Lateral view, R wrist plain film, follow-up study, 763 by 1330 pixels: 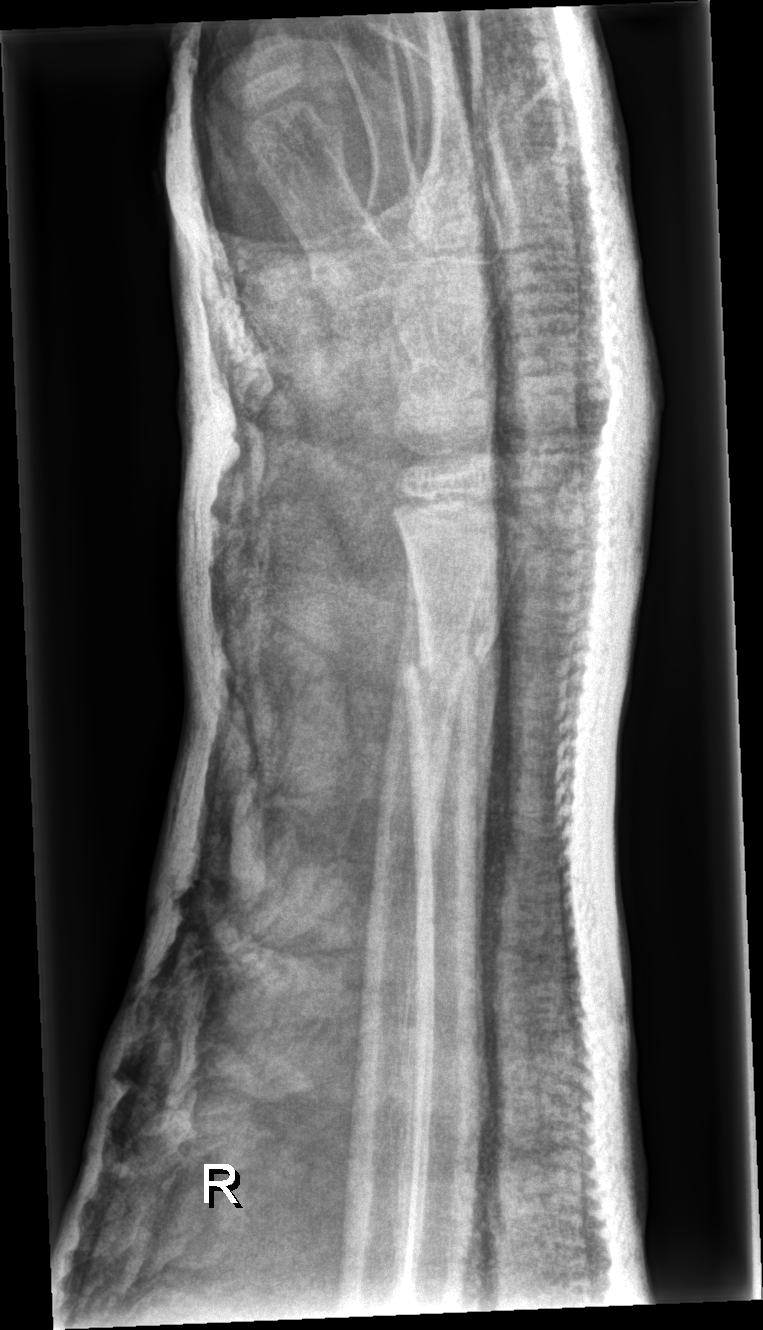
Findings: (boxes as x1,y1,x2,y2 (top-left / bottom-right, pixel units)) Fracture identified at [398, 606, 504, 708]. AO code 23-M/3.1.